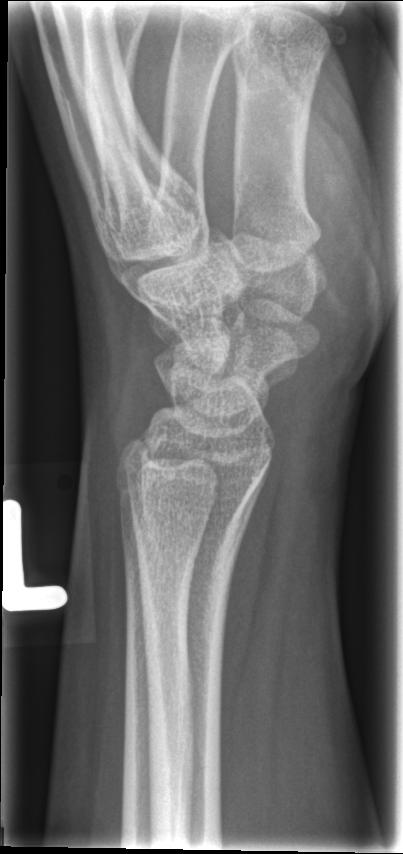
Lateral projection; left plain radiograph of the wrist; 58.0 mm image width
No fracture labeled.